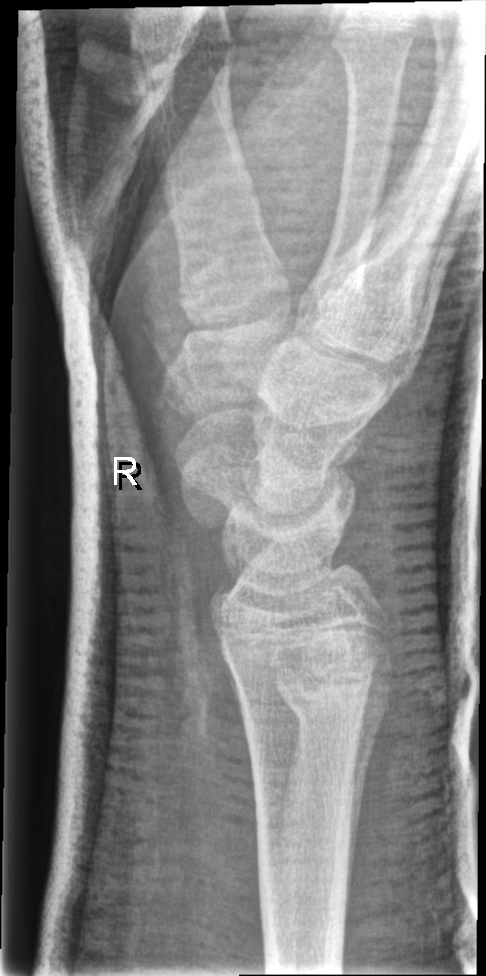

Right wrist pediatric wrist radiograph, lateral projection:
{
  "fracture": "1 @ (left=270, top=619, right=397, bottom=746)",
  "ao": "23u-E/4"
}